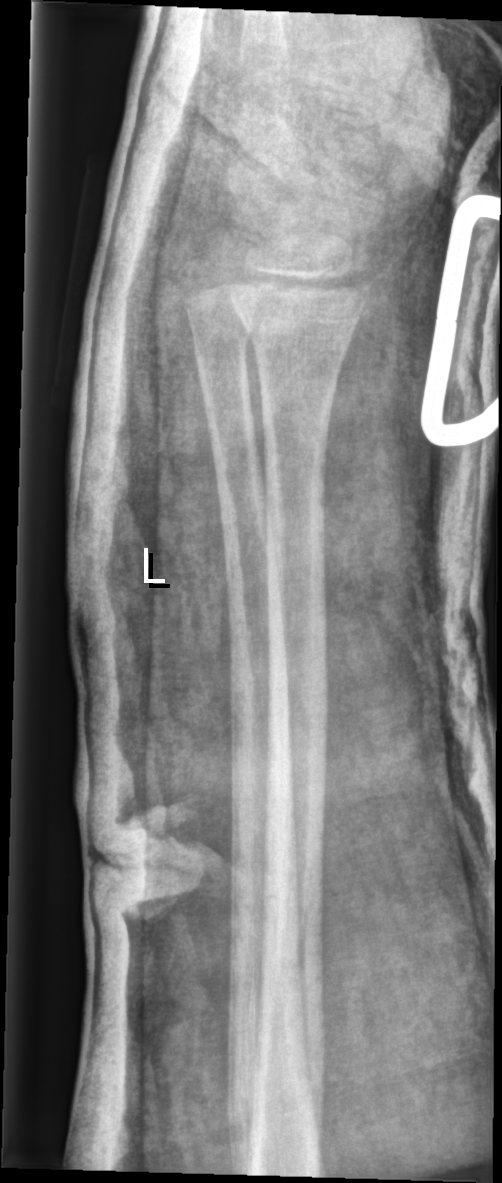 Lat projection | L wrist XR | 7.9y M | follow-up.
Findings: Metallic hardware: bbox(417, 193, 498, 450). Fracture present but not clearly seen in this view.